Right plain radiograph of the wrist · posteroanterior · pediatric patient (female, age 8.4) 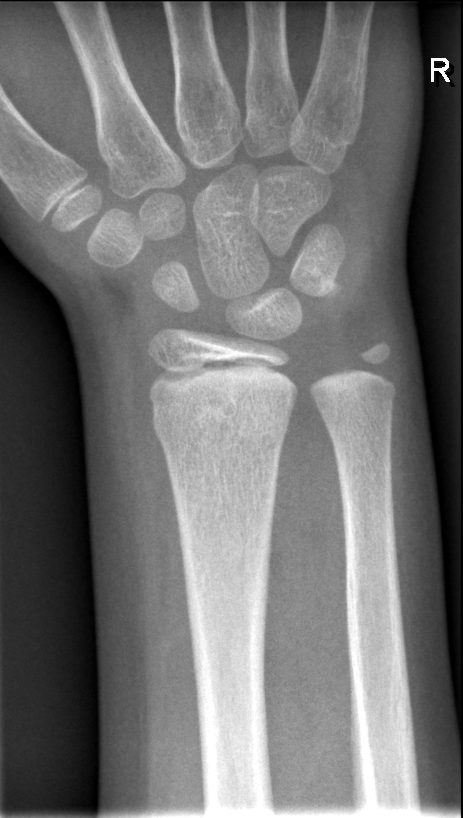
Q: Is there a fracture?
A: One fracture at 147 391 293 454